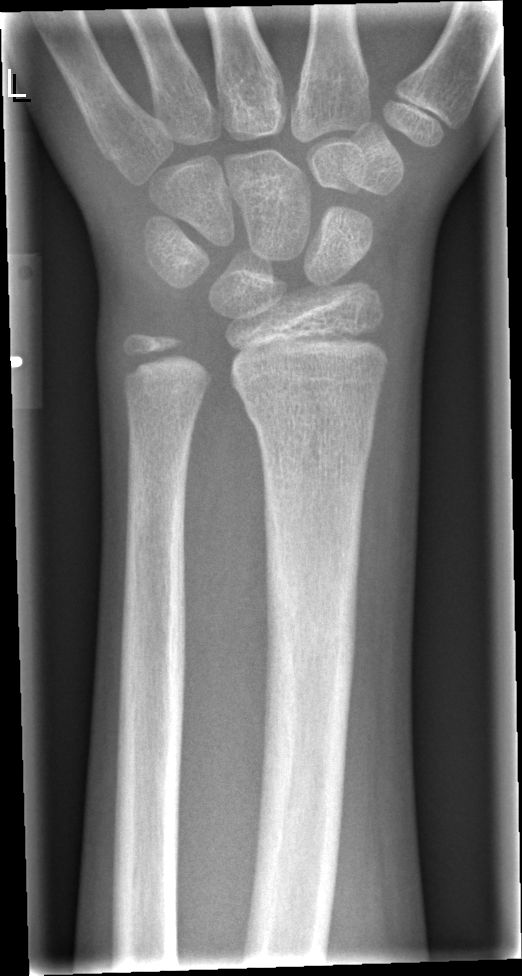

L wrist plain film, PA view, age 8 y, female:
FINDINGS — Three bone fractures at 255,506,364,827; 242,396,379,468; 122,444,192,530. AO code 23r-M/2.1; 22r-D/2.1; 23u-M/2.1.